Right wrist X-ray; PA/AP projection; age 10.6 y, girl; subsequent exam:

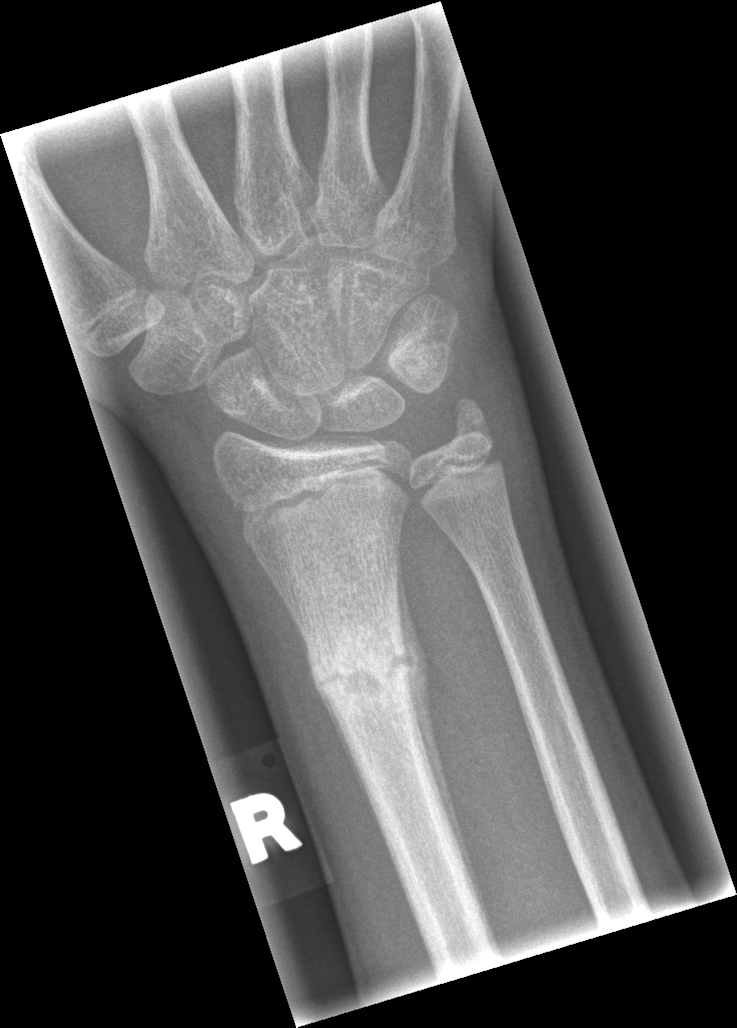 FINDINGS — Fracture — [x1=309, y1=629, x2=420, y2=713]. Periosteal thickening: [x1=396, y1=530, x2=497, y2=957] [x1=288, y1=607, x2=384, y2=839].